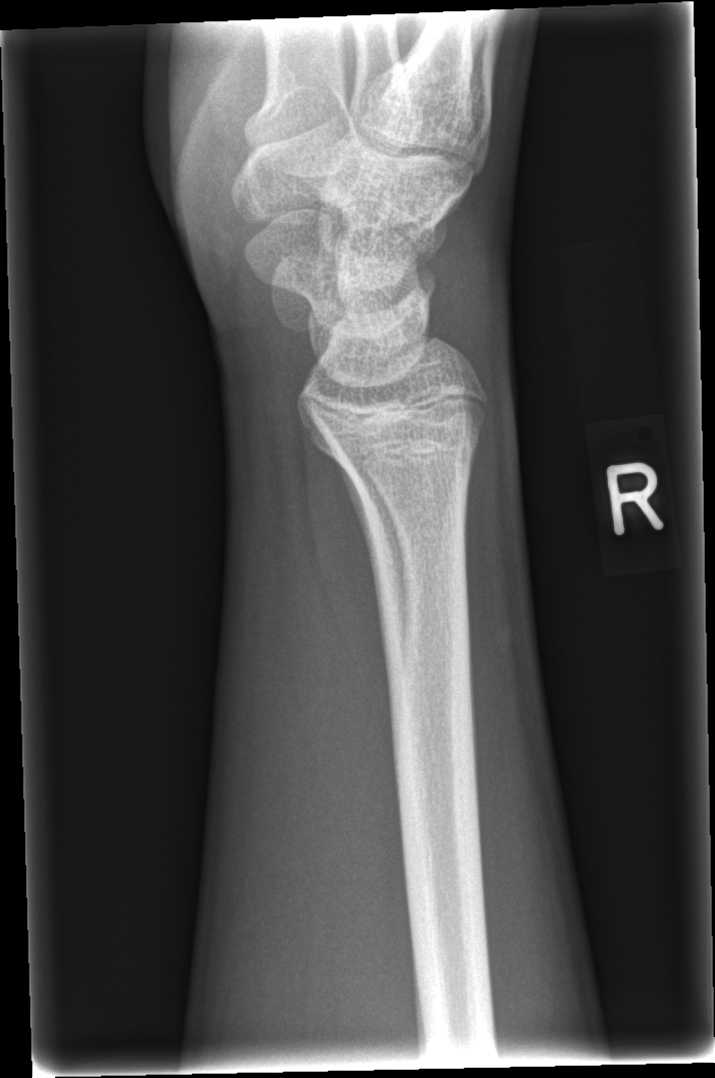

Lateral view, right wrist plain film, boy, 15.3 yo —
Bone fracture: none labeled